R wrist X-ray | lateral | 15.6-year-old male —
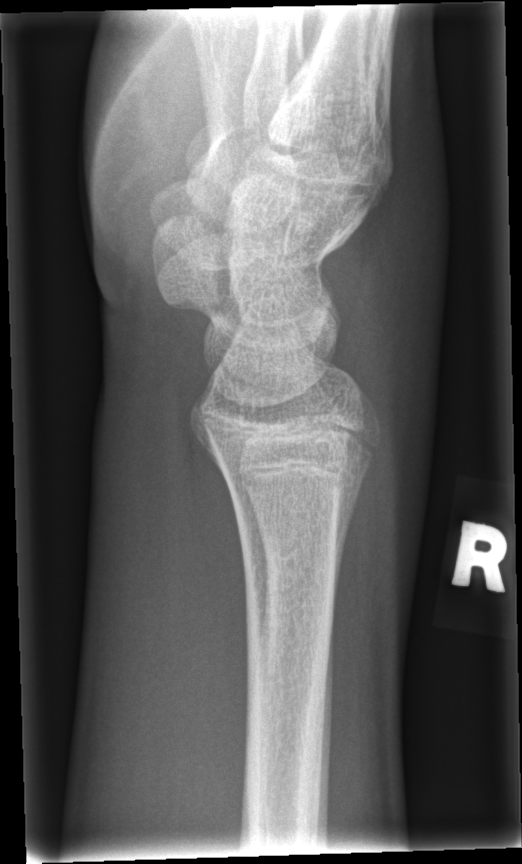

Findings: Fracture: none labeled. Soft tissue abnormality identified at bbox(326, 123, 457, 641).